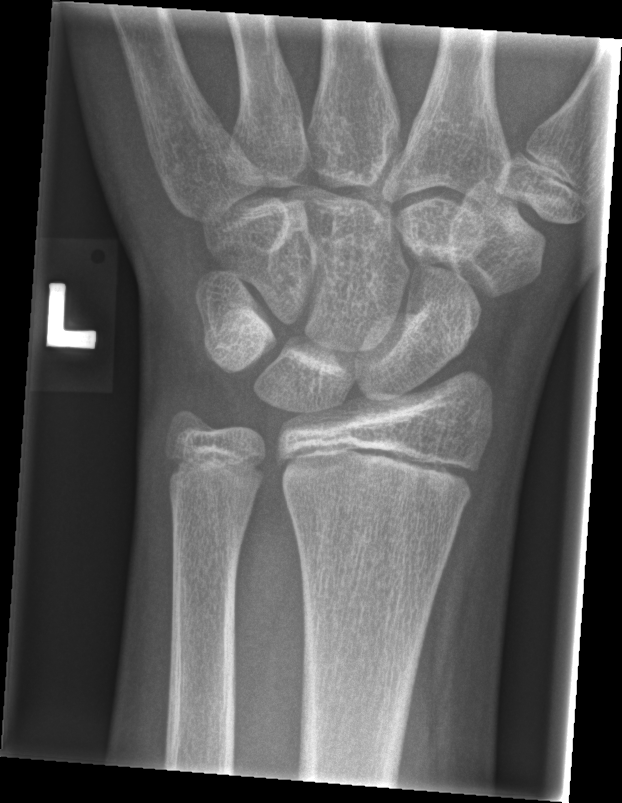

L pediatric wrist radiograph | posteroanterior projection | age 12.2 y, male —
Bone fracture: none labeled